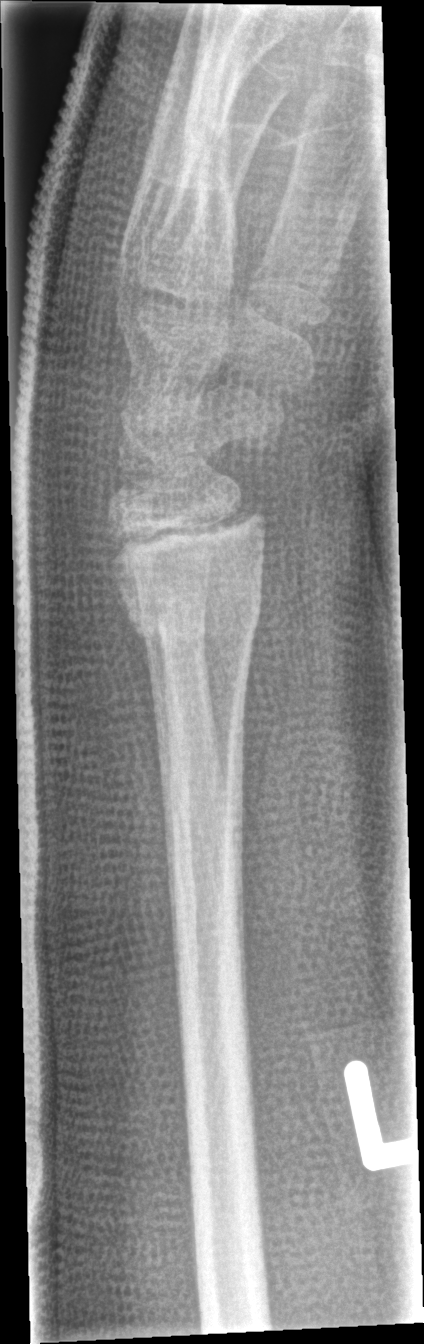
Lateral projection; left wrist XR; 12.4y M; follow-up study; in cast:
AO/OTA classification: 23r-M/3.1; 23u-M/2.1; 23u-E/7. One Fx at [x1=112, y1=555, x2=268, y2=661].